Lt pediatric wrist radiograph | lat projection | pediatric patient (girl, age 12.4) | follow-up | cast in situ | image width 126.1 mm 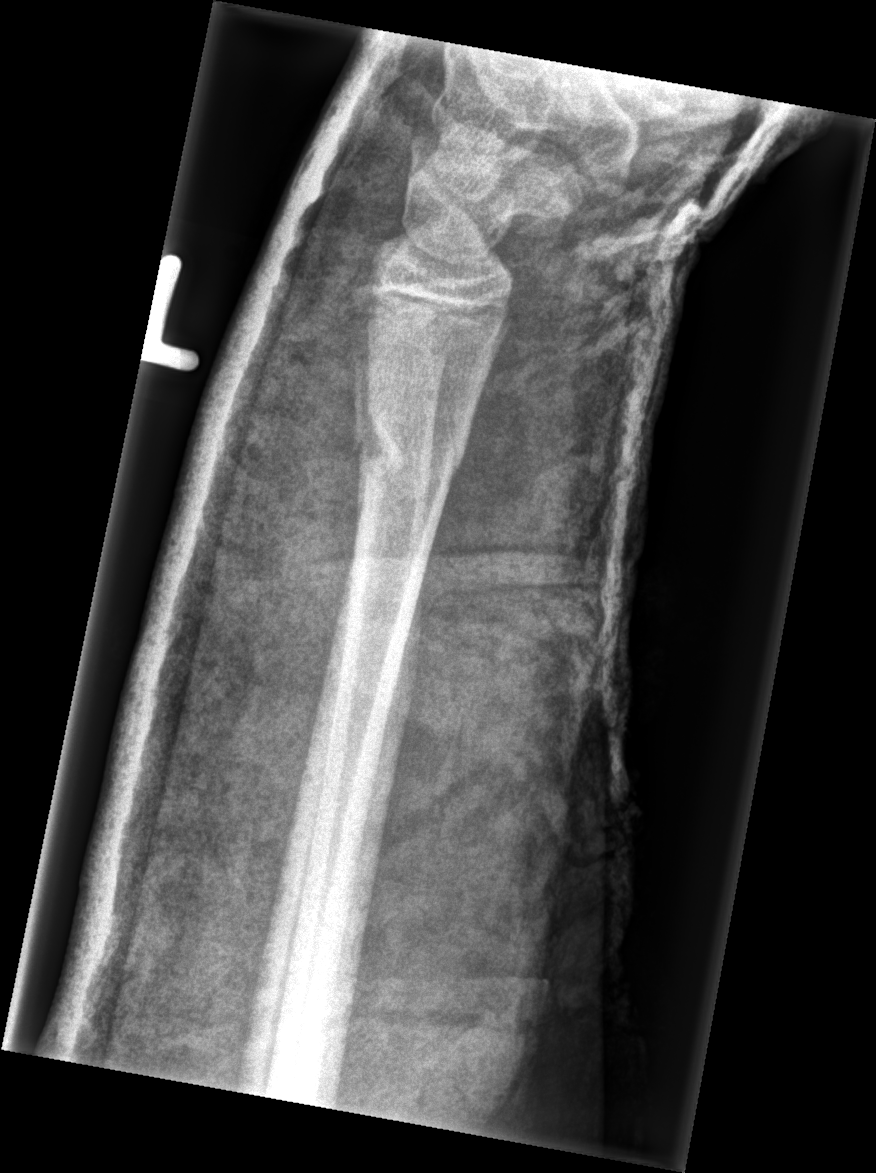 FINDINGS — AO/OTA classification: 23r-M/3.1. Fx — (346, 404, 467, 493).